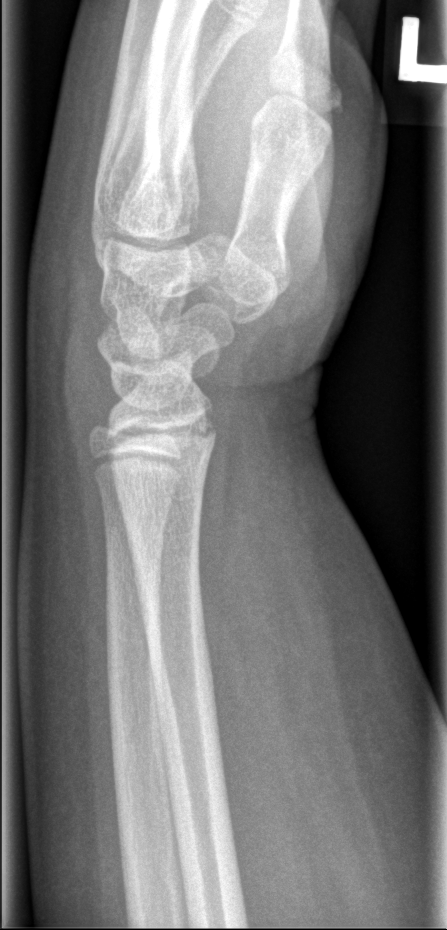

Lt wrist plain film | lateral | age 11.2 y, girl
Findings: No fracture annotation.